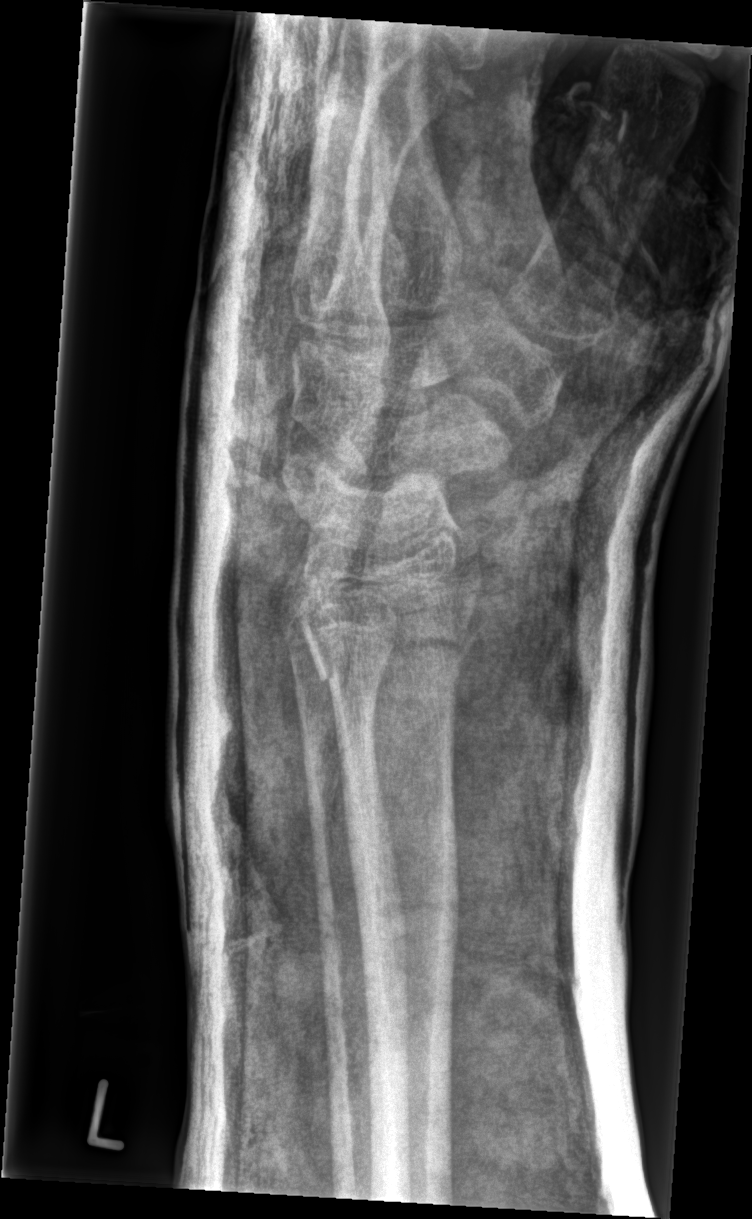

Lateral; left wrist pediatric wrist radiograph; in cast.
AO classification = 23r-M/3.1; 23u-E/7
Fx = 1 @ [x1=293, y1=584, x2=487, y2=692]